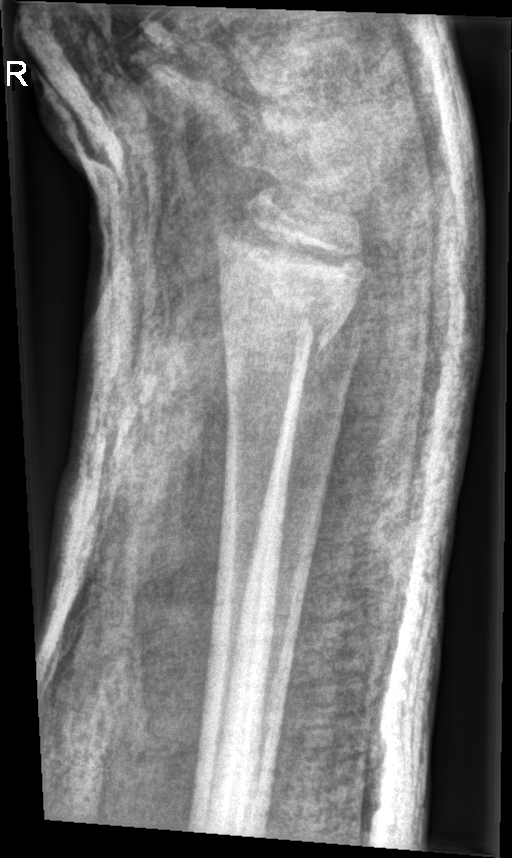 Lateral view; R plain radiograph of the wrist; 9.9-year-old girl.
Fracture classified AO/OTA 23r-E/2.1; 23u-E/7. Fracture — 208 217 376 352.